Lt plain radiograph of the wrist · lateral projection · age 11.3 y, male · initial study.

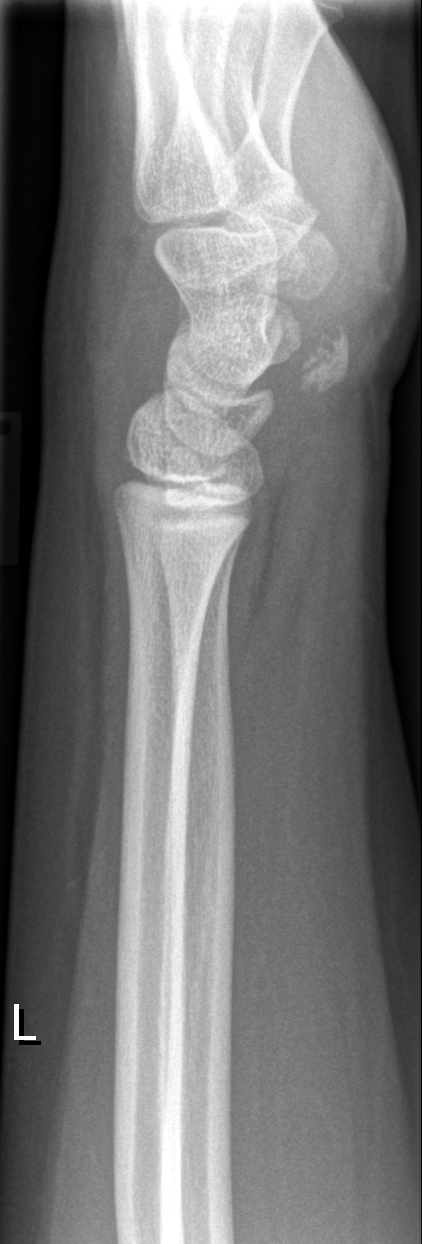
FINDINGS: Fracture: none labeled.